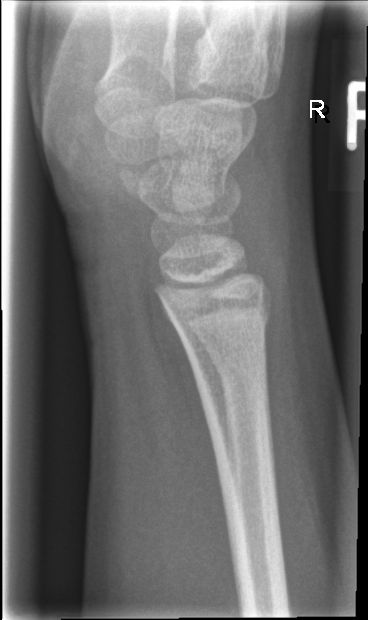 R wrist radiograph · lateral projection · 368x620
ao: 23r-M/2.1
fracture: 159,293,277,350